Right pediatric wrist radiograph; PA/AP projection; age 13.4 y, female; Agfa — 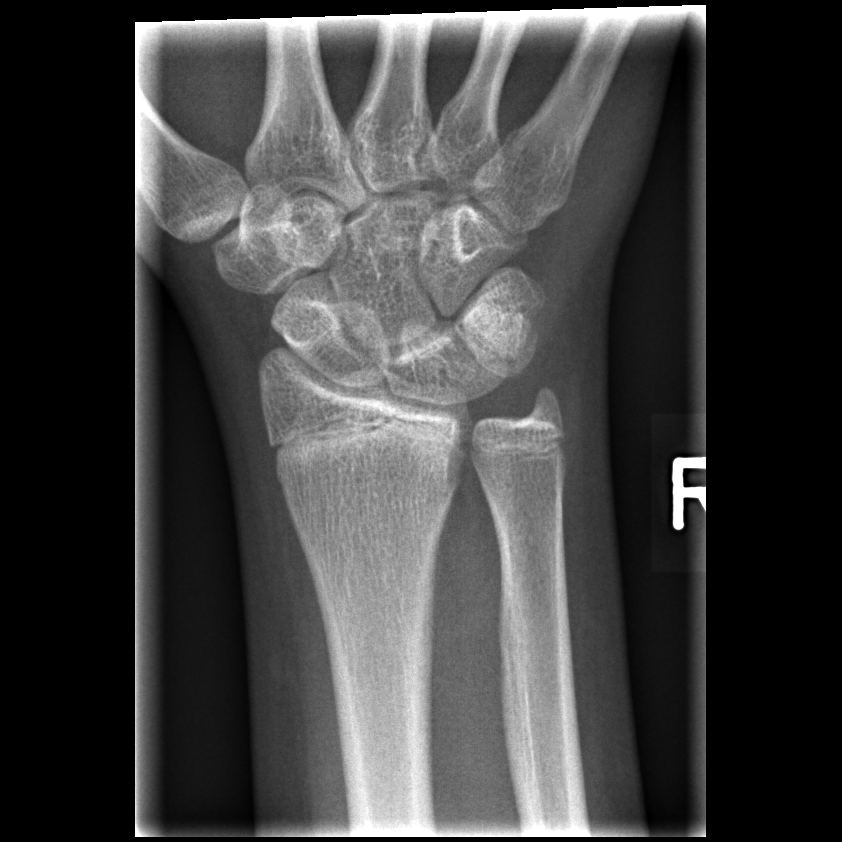 No fracture labeled.